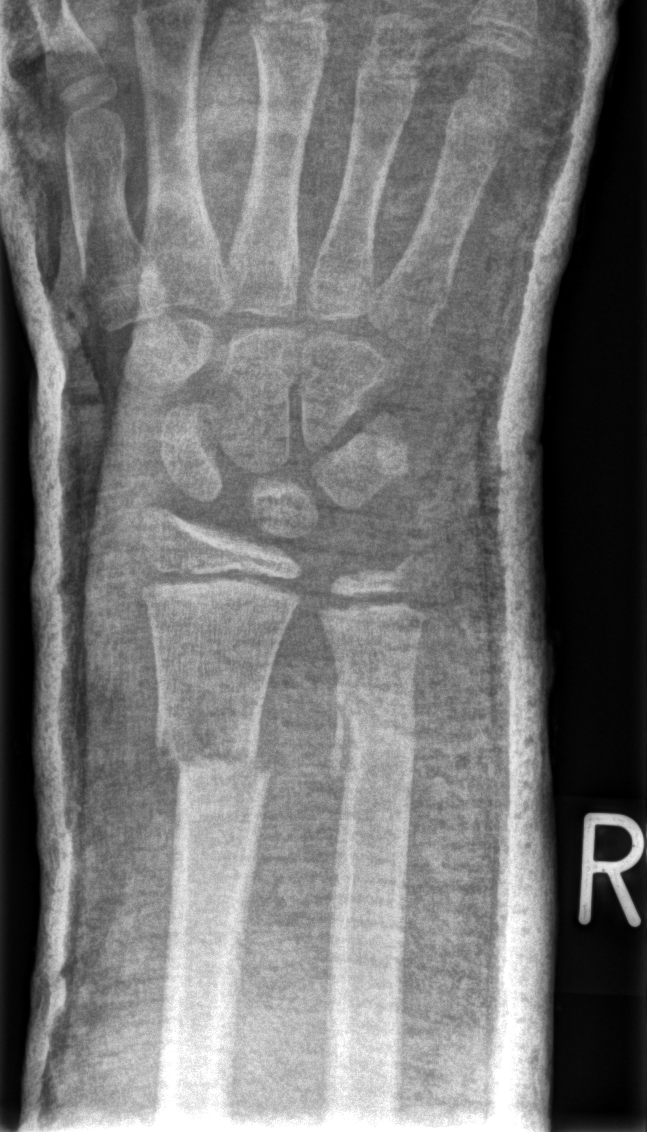 R wrist radiograph | PA view | cast in situ
Fx: <332,667>-<423,779> <151,708>-<273,790>.